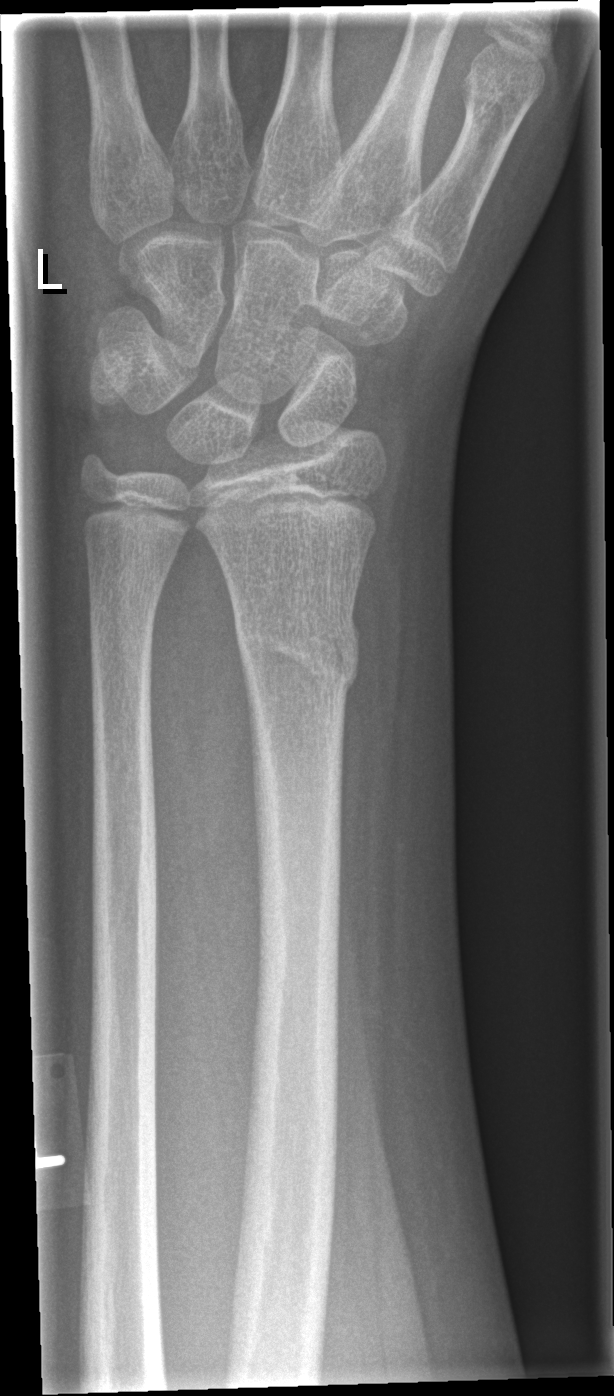

PA/AP view | left wrist plain radiograph of the wrist | boy, 11.8 yo | 614 by 1396 pixels.
FINDINGS: (bounding boxes in image-pixel xyxy) Fracture — 228 598 363 704.